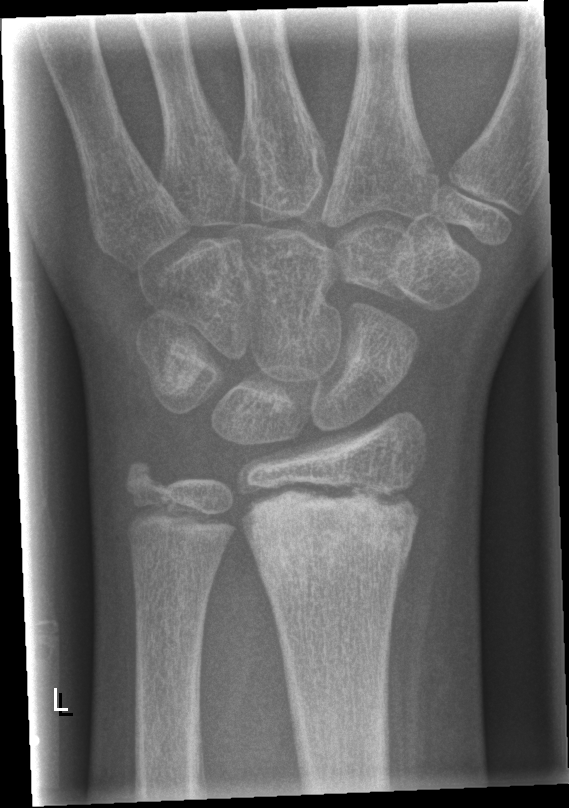 Frontal view, L plain radiograph of the wrist, 12.1y M —
(coordinates are [x1, y1, x2, y2] in image pixels)
Osteopenia = present
Fx = bbox(247, 483, 419, 614) bbox(118, 452, 172, 505)